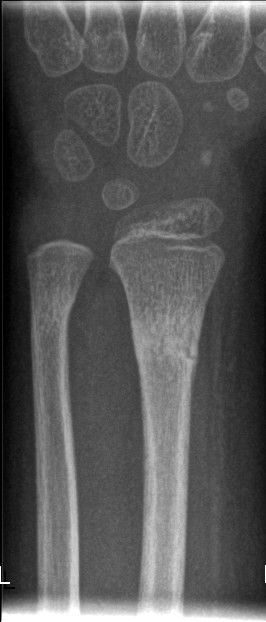
Lt wrist radiograph, frontal view, pediatric patient (female, age 6.7):
• Reduced bone mineral density.
• Two fractures at 127,300,203,380; 26,284,80,333.